L wrist plain film | lateral | female, 7.1 yo | 623 by 1094 pixels. 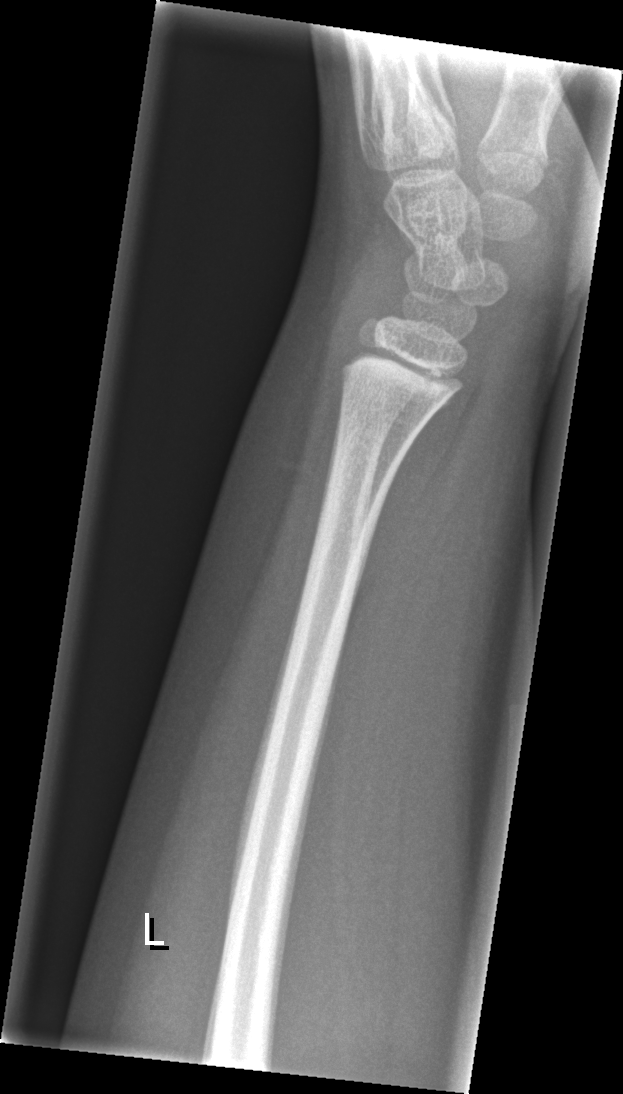
Fx = none labeled